Lat · right wrist plain film · boy, 15.6 yo · image 66.5 mm wide.
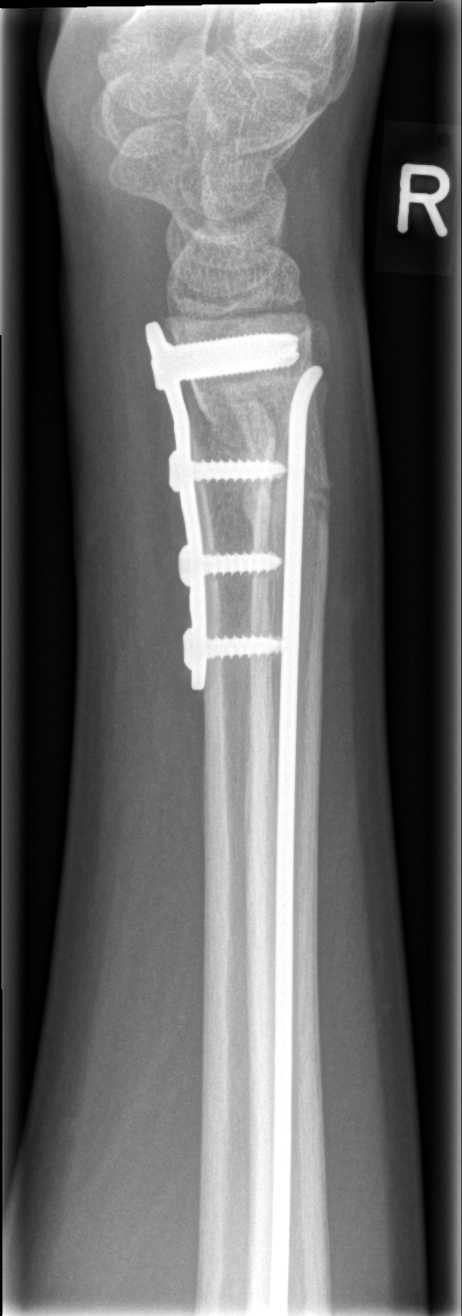

fracture: (185, 373, 337, 538)
metal: (142, 316, 324, 1316)
ao: 23-M/3.1